Left wrist XR; posteroanterior projection; age 7.6 y, male; image width 77.8 mm: 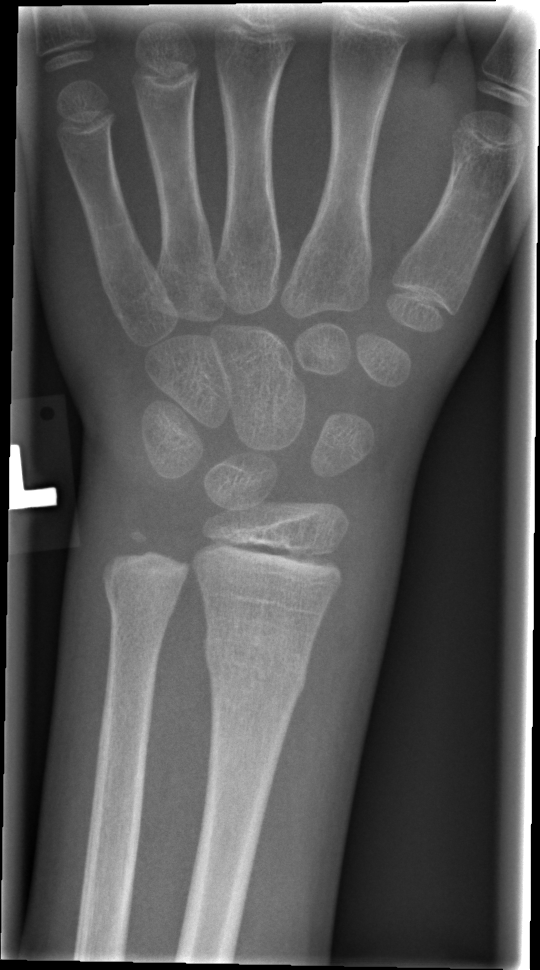

Fx — bbox(200, 623, 312, 702) bbox(101, 567, 185, 627).